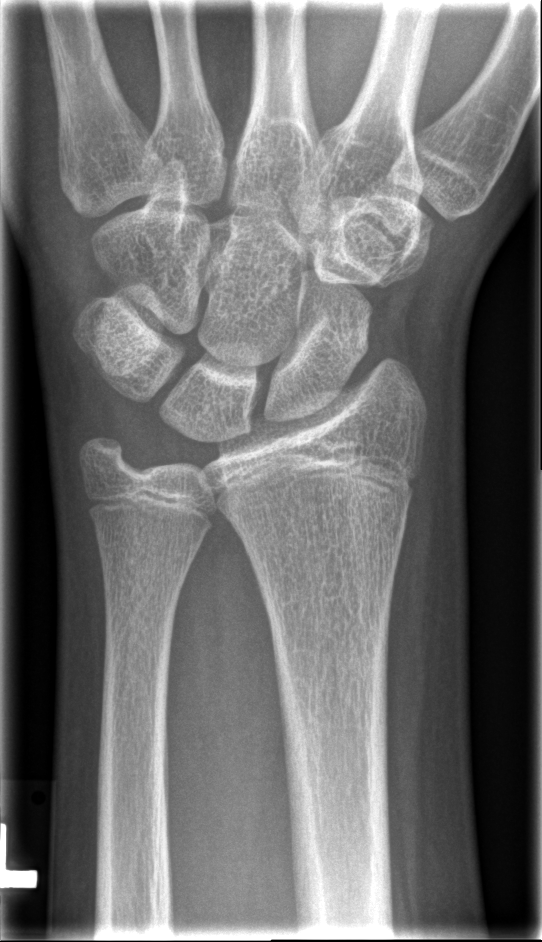

AP; Lt wrist plain film; boy, 14.3 yo; initial study; 542 by 942 pixels
• Fx: none.